L plain radiograph of the wrist | lateral projection | pediatric patient (male, age 10.9) | follow-up study | detector: Siemens | image width 97.3 mm — 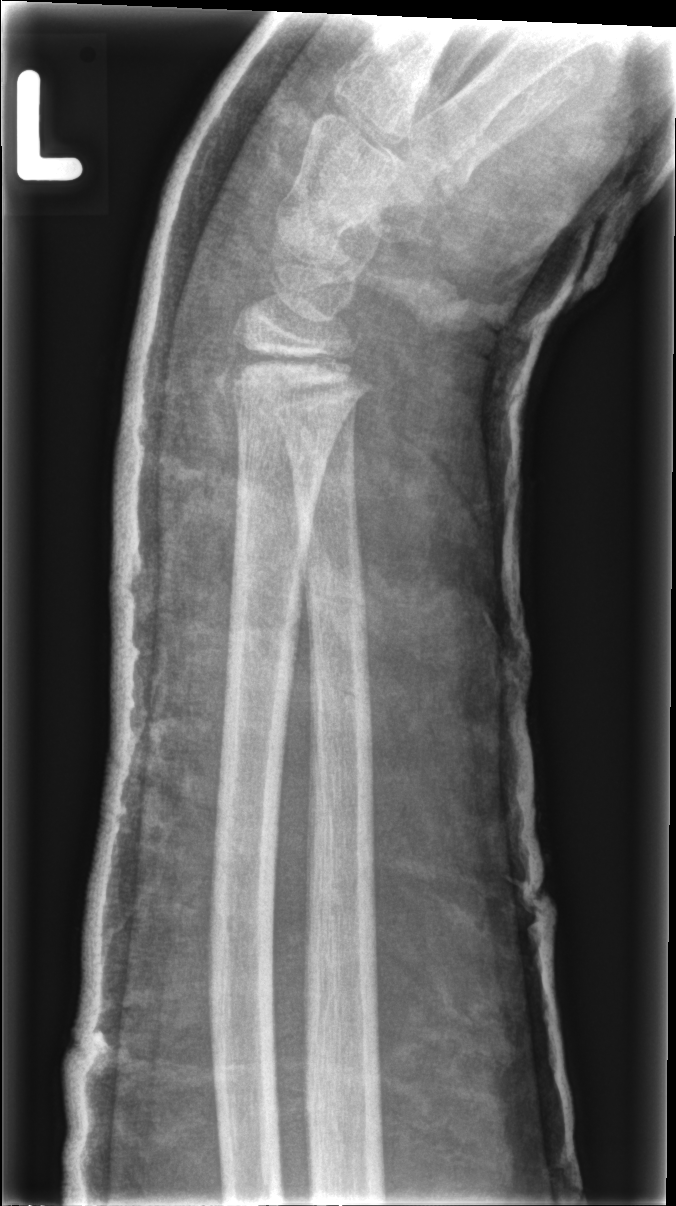 AO/OTA classification: 23r-E/2.1.
Bone fracture identified at 208 328 377 433.